Posteroanterior projection; Rt wrist radiograph; initial study; image 67.1 mm wide; 466 by 452 pixels —
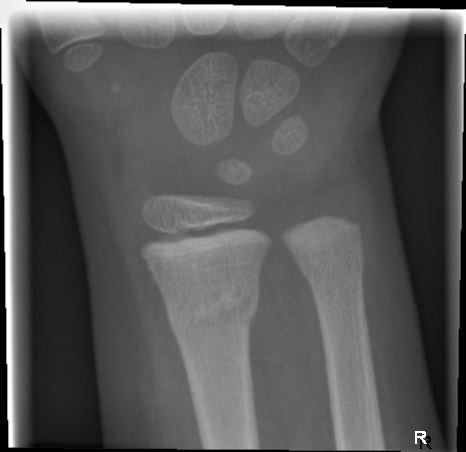 * Fractures — <160,278>-<263,334>, <297,248>-<367,285>.
* AO code 23-M/2.1.